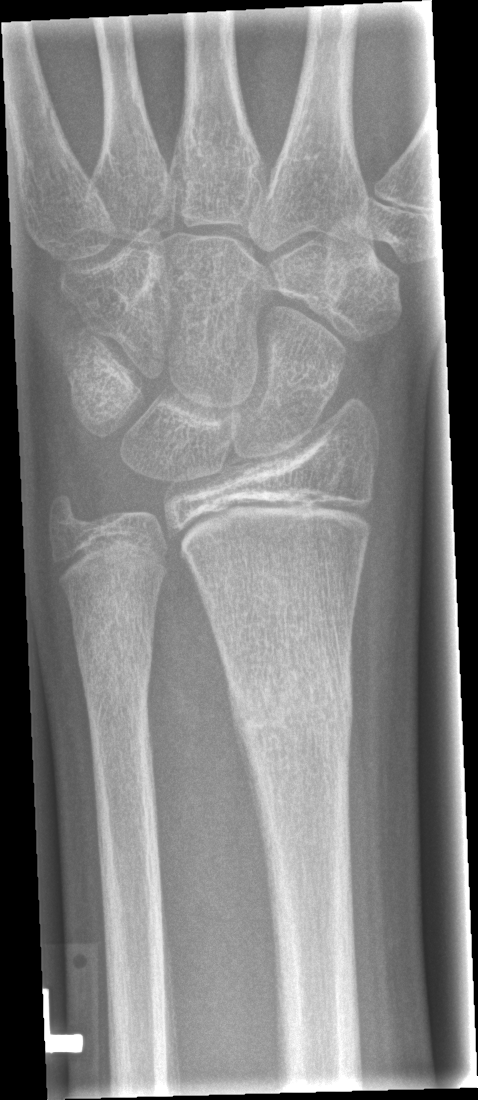 AP, left pediatric wrist radiograph, male, 12.8 yo, follow-up —
- Coordinates are [x1, y1, x2, y2] in image pixels.
- Two Fx at [222, 642, 360, 765] [69, 613, 158, 698].
- Fracture classified AO/OTA 23-M/2.1.